Left wrist pediatric wrist radiograph, PA, in cast:

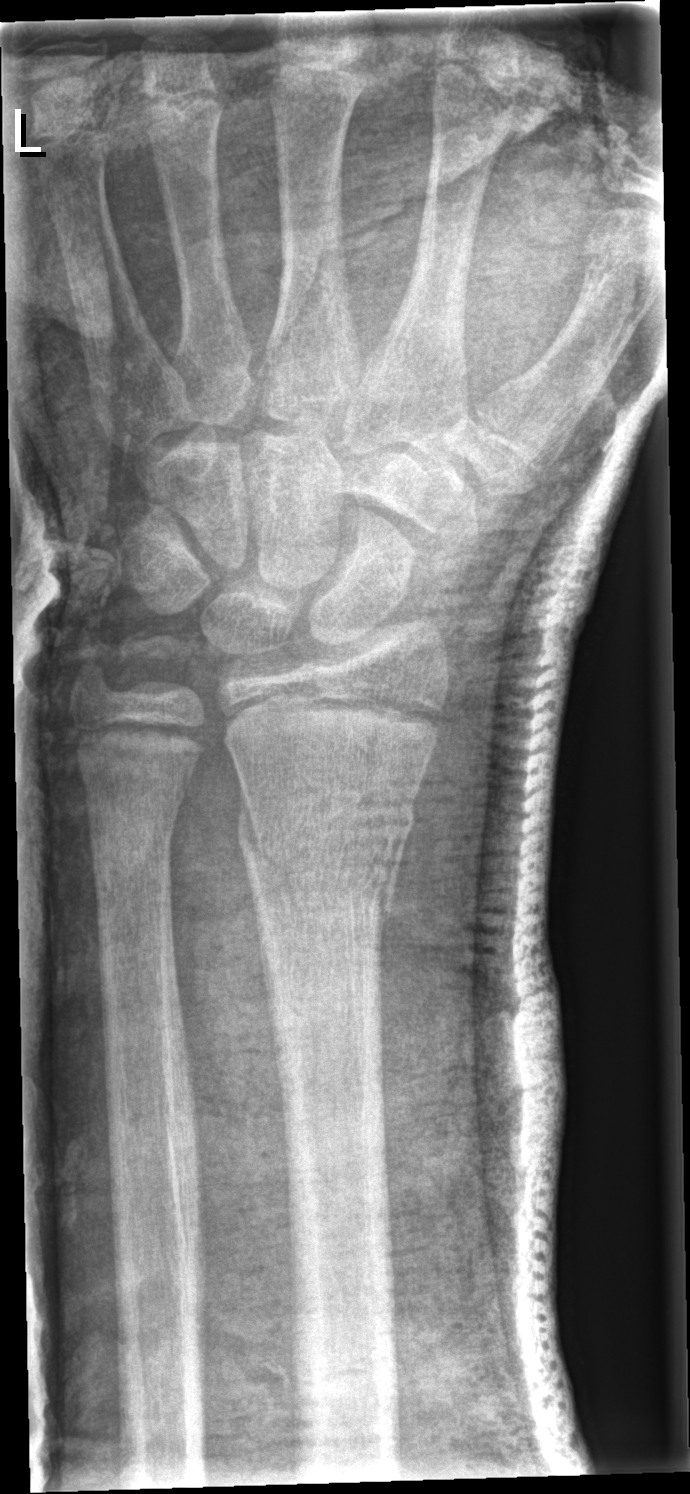 Fx = 234,780,420,950
AO code = 23r-M/3.1